Lat, left wrist X-ray, 15.5y M, 75.0 mm image width
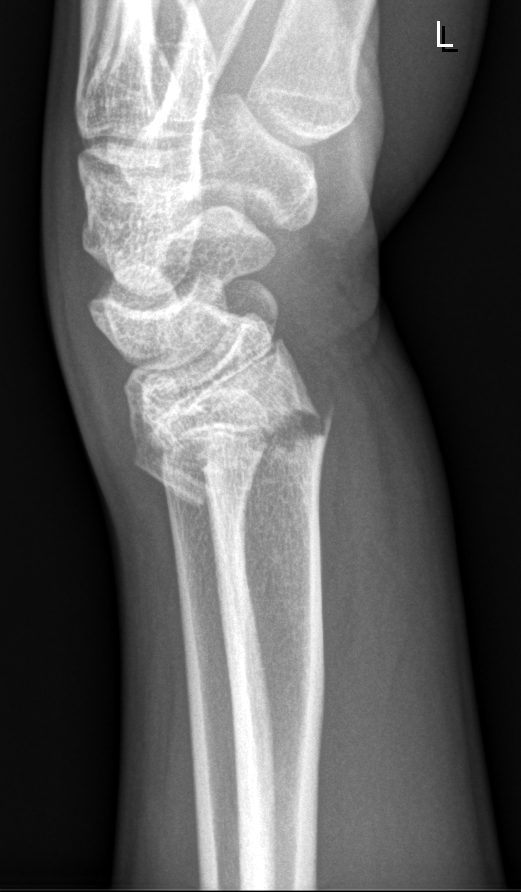
Boxes as x1,y1,x2,y2 (top-left / bottom-right, pixel units).
One pronator sign at (left=285, top=322, right=404, bottom=784).
AO/OTA classification: 23r-M/3.1; 23u-E/7.
Fracture identified at (left=128, top=389, right=338, bottom=508).